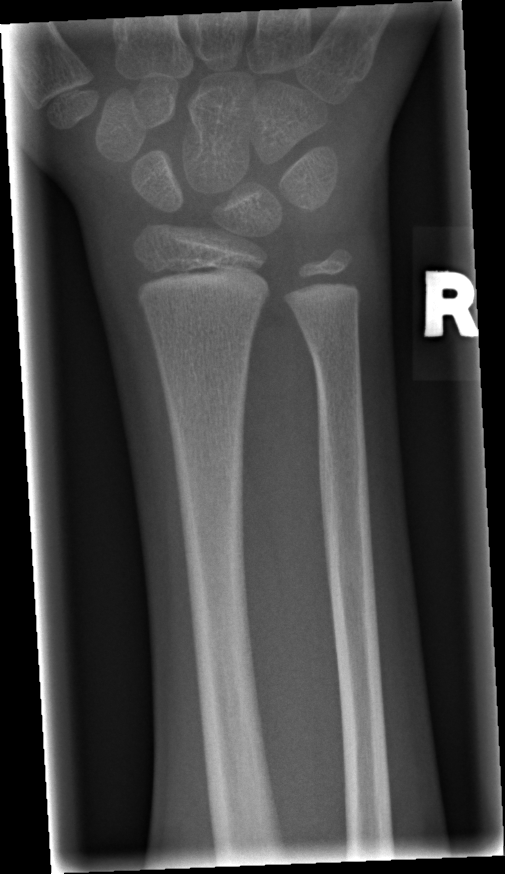
Right wrist radiograph; AP view; 7.1-year-old girl; detector: Siemens —
fracture: none labeled